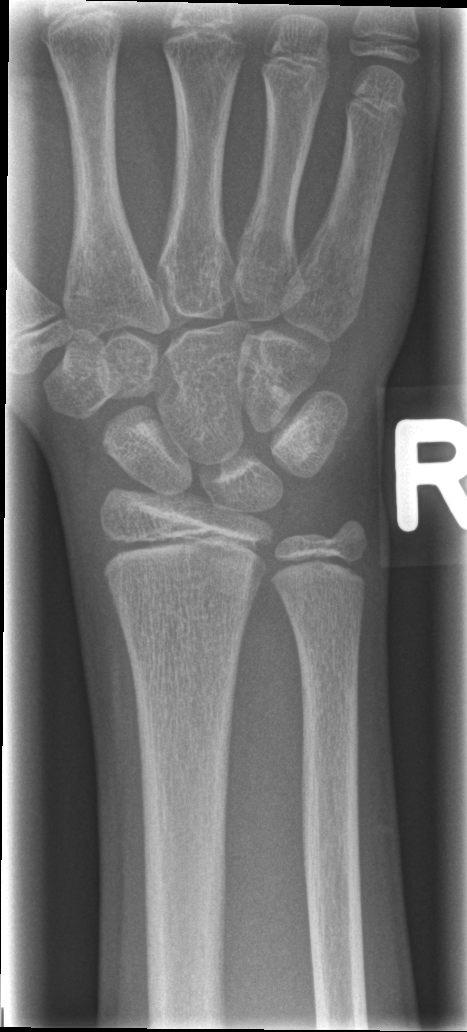

PA/AP | right wrist pediatric wrist radiograph.
{"fracture": "none labeled"}